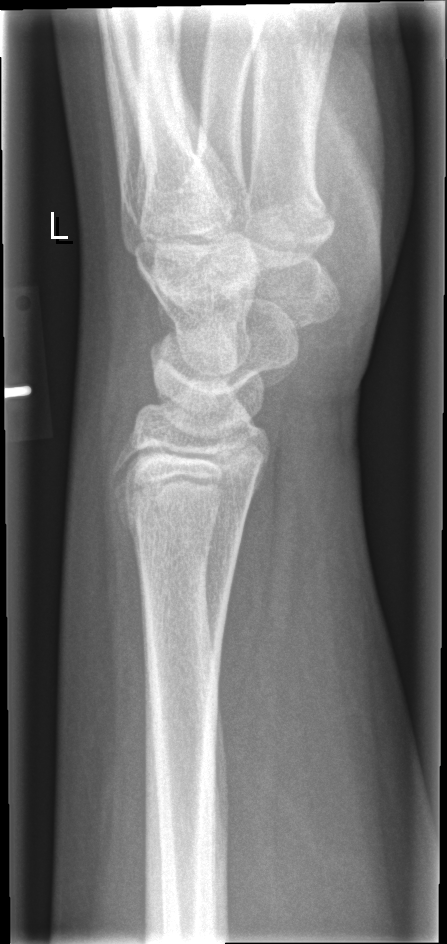

Lateral | left wrist radiograph.
FINDINGS — Fracture — [114, 477, 249, 571].